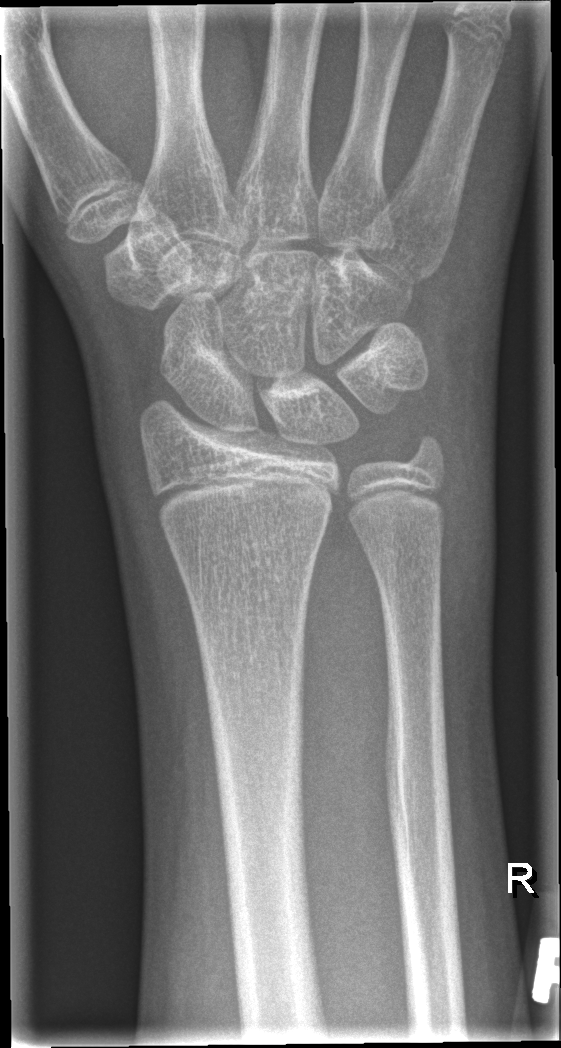
Posteroanterior projection | Rt wrist plain film | detector: Siemens:
Bone fracture = none labeled